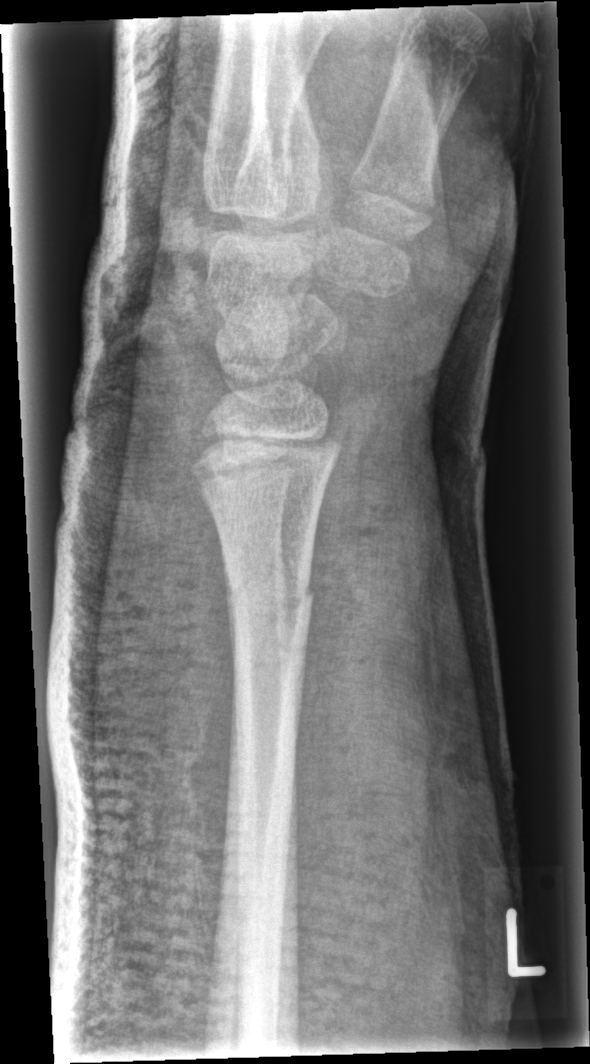
Lt wrist plain film; lat projection
AO classification = 23r-M/3.1; 23u-E/7
Bone fracture = 1 @ [221, 564, 316, 642]